Right wrist plain radiograph of the wrist | PA projection | pediatric patient (girl, age 14.7)

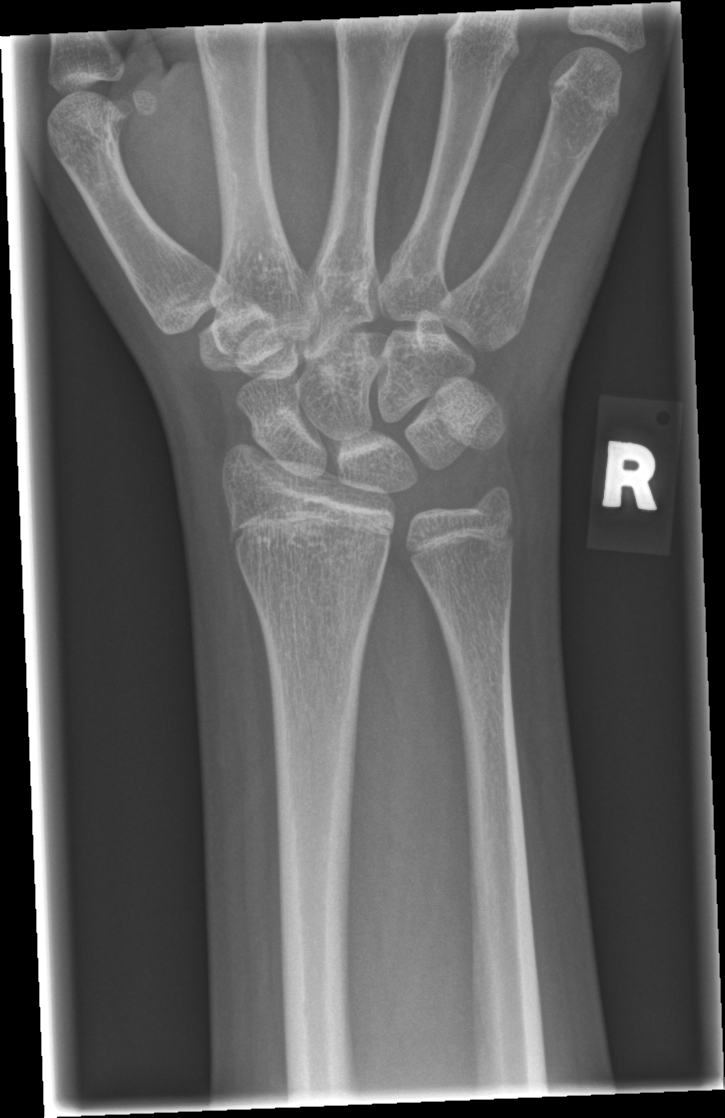 Q: Fracture present?
A: No fracture annotation